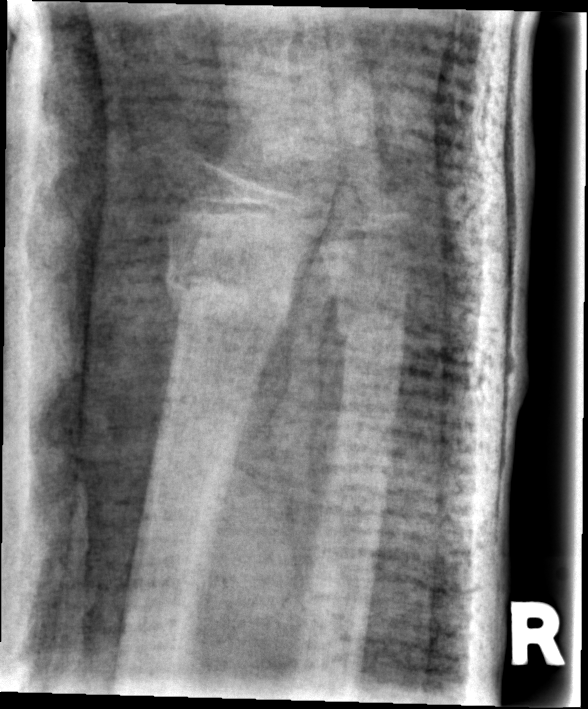 PA · right wrist XR · pediatric patient (girl, age 7.1) · follow-up · Siemens:
Fracture classified AO/OTA 23-M/3.1.
Fx — 159 251 302 353
  332 300 409 373.